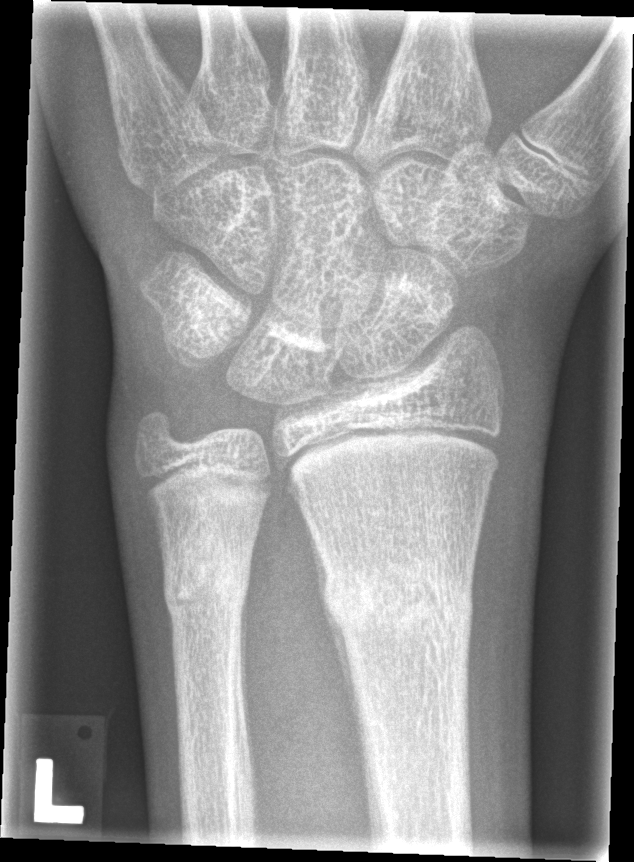

L wrist X-ray; PA/AP projection; age 14.7 y, male
{"_coords": "bounding boxes in image-pixel xyxy", "periostealreaction": "2 @ 321 602 365 789 | 237 587 254 791", "ao": "23-M/2.1", "fracture": "323 559 475 647\n  162 542 259 629", "osteopenia": "present"}